PA projection, left wrist XR, 9-year-old male 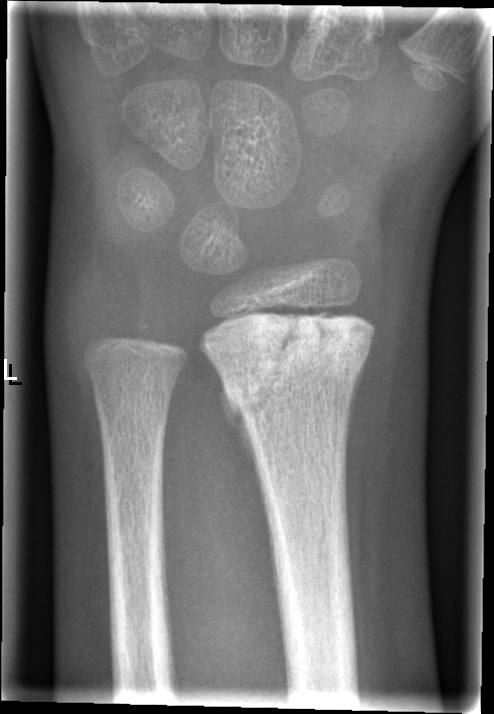
Periosteal new bone = [x1=219, y1=388, x2=262, y2=476]
Bone fracture = [x1=217, y1=297, x2=376, y2=434]
Osteopenia = present